Left wrist XR; lat; boy, 4.6 yo; Siemens; 62.5 mm image width.

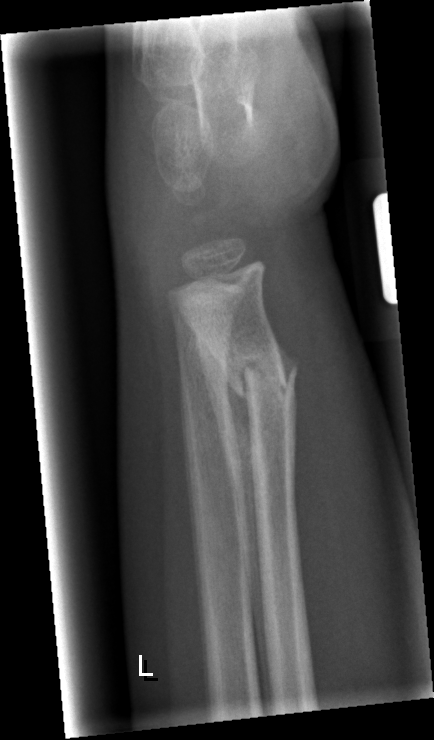

One periosteal new bone at [x1=196, y1=330, x2=268, y2=713]. Fx — [x1=218, y1=341, x2=299, y2=419].